Lat projection, right plain radiograph of the wrist, acquired on Siemens, 527 x 1254 px:
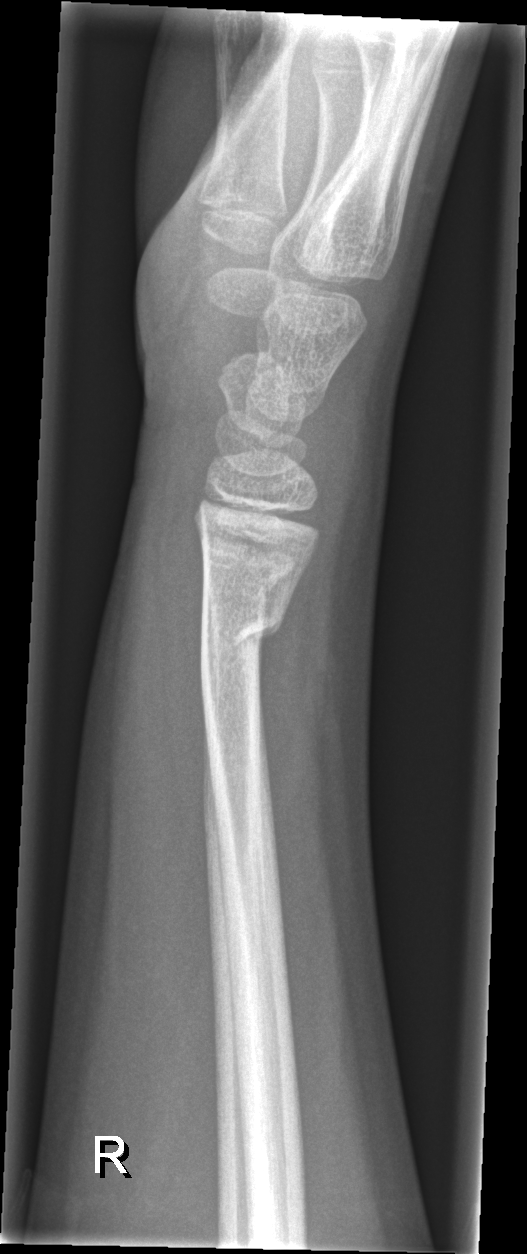 fracture: (195, 600, 285, 672); (204, 536, 300, 600)